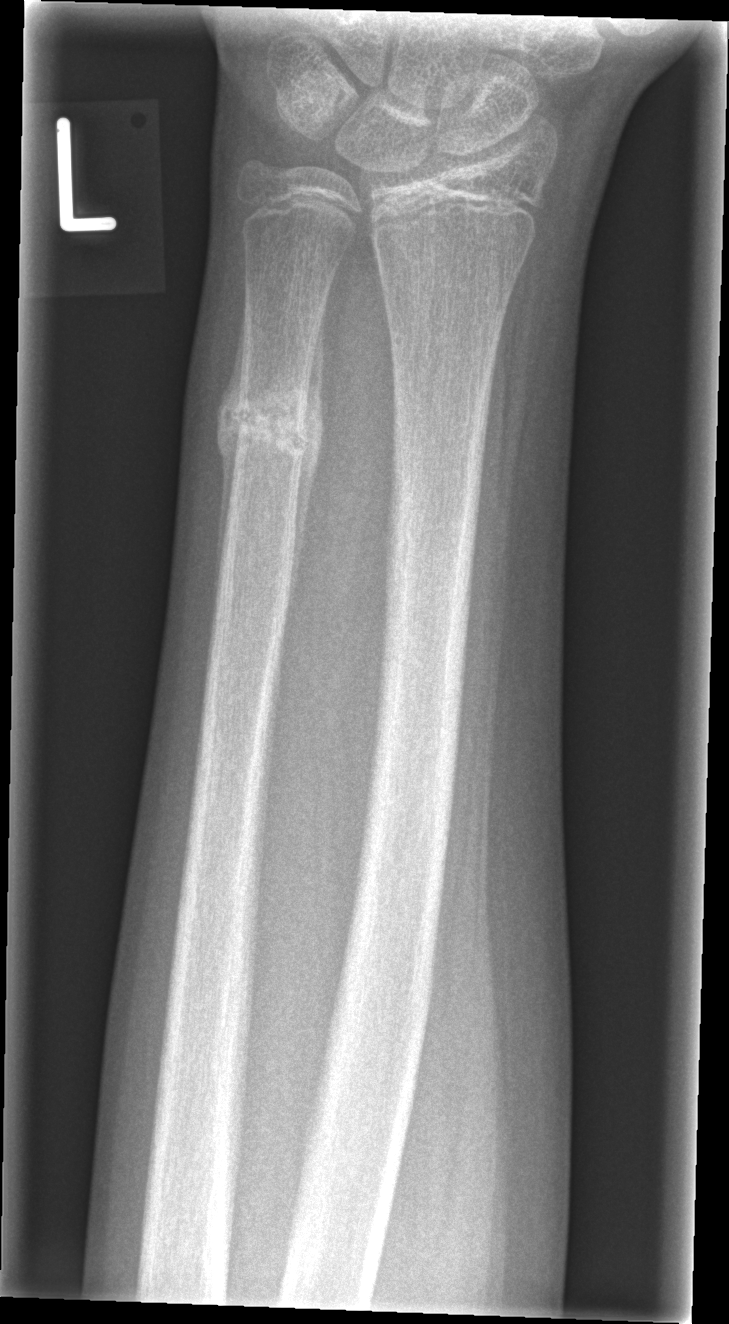

Left wrist radiograph · PA/AP projection · girl, 13.1 yo · acquired on Siemens:
  # pixel coordinates, top-left origin, xyxy
  osteopenia: present
  periostealreaction: 2 @ (285, 294, 329, 623), (210, 295, 246, 643)
  fracture: 1 @ (212, 379, 327, 476)